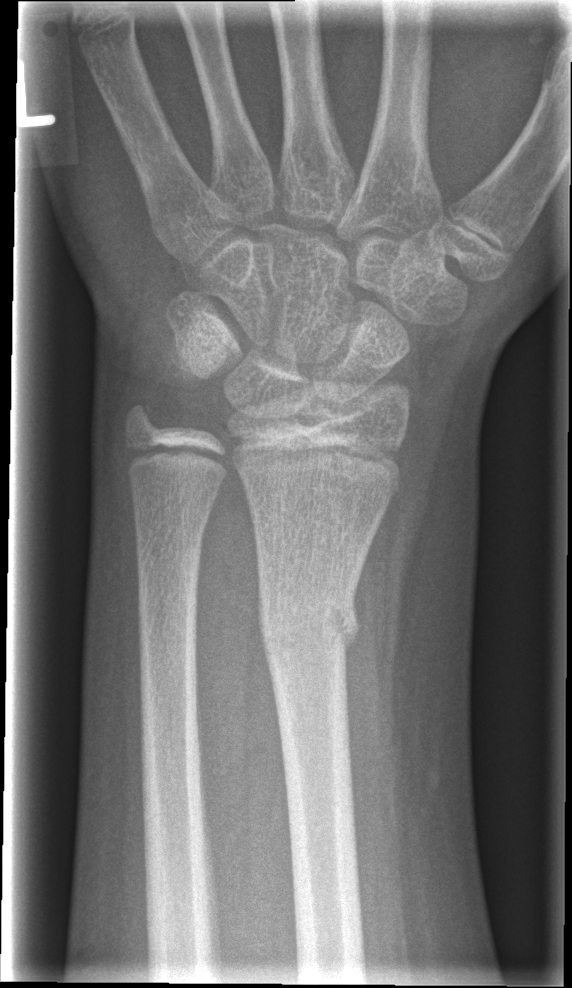

Posteroanterior projection | Lt wrist plain film | Siemens —
# pixel coordinates, top-left origin, xyxy
fracture: bbox(254, 567, 364, 669) bbox(117, 390, 171, 444)
ao: 23r-M/2.1; 23u-E/7